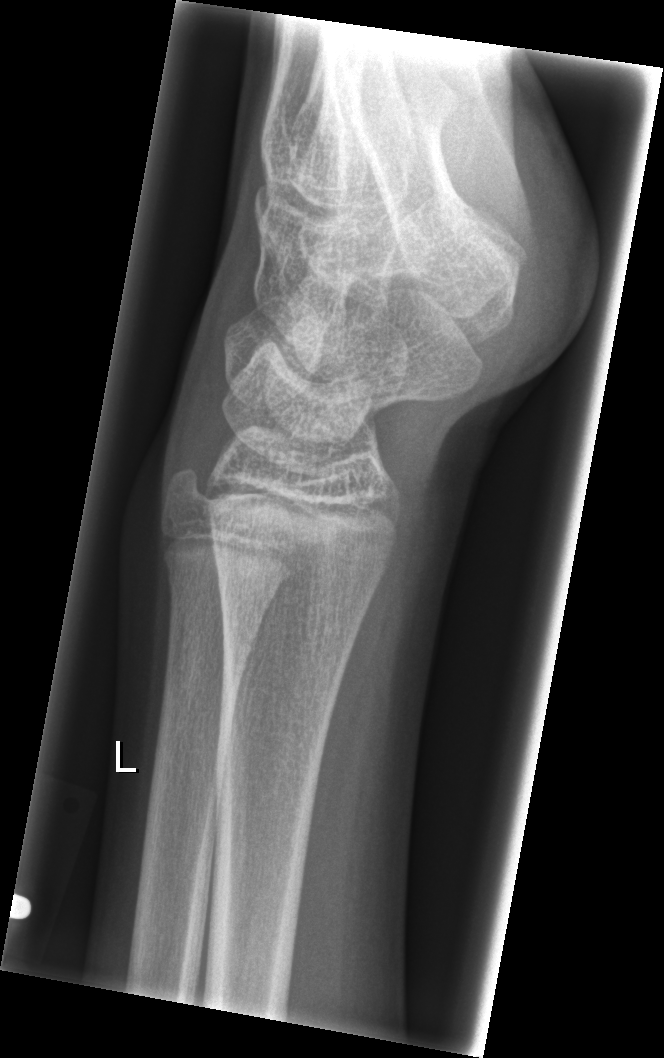

Lat view | left wrist plain film | acquired on Siemens:
FINDINGS: No fracture annotation.